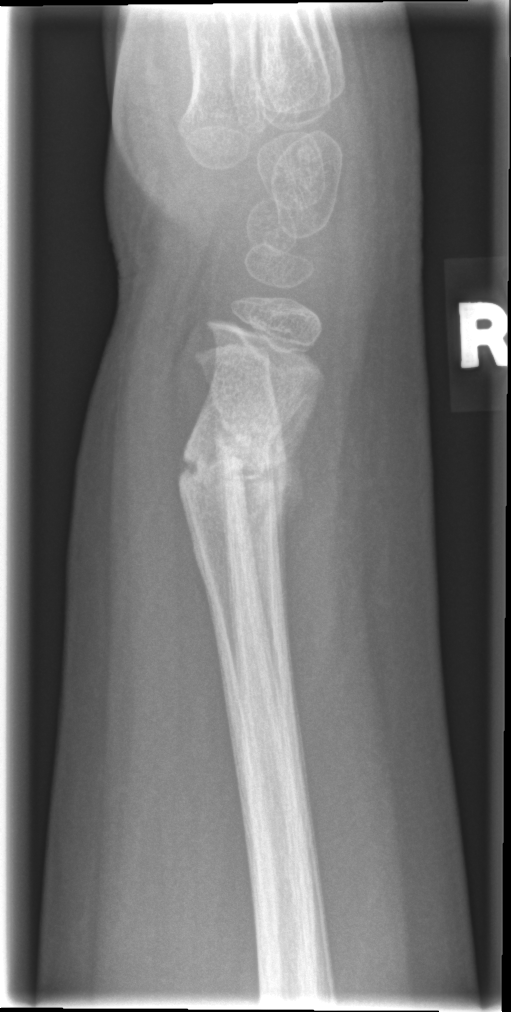

R wrist radiograph, lateral, pediatric patient (boy, age 6.5), follow-up.
(boxes as x1,y1,x2,y2 (top-left / bottom-right, pixel units))
Q: Is there periosteal reaction?
A: Periosteal new bone identified at <267,398>-<318,585>
Q: Any fracture seen?
A: Fracture identified at <178,416>-<301,541>
Q: AO code?
A: Fracture classified AO/OTA 23-M/3.1